Left wrist X-ray, lateral projection, image size 421x804

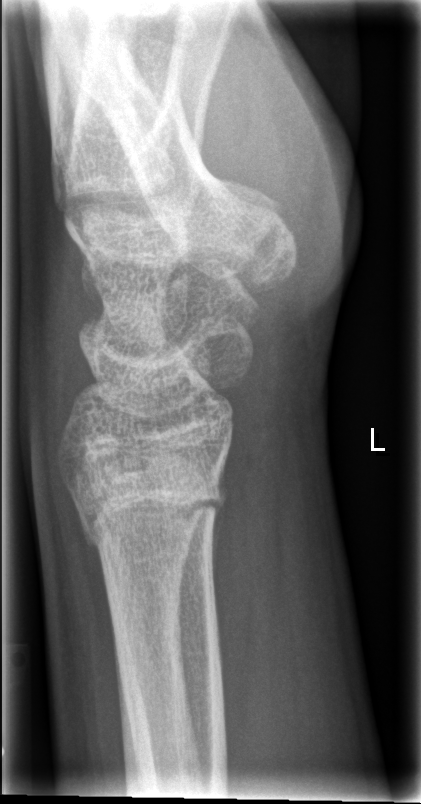 Coordinates are [x1, y1, x2, y2] in image pixels.
AO code 23r-M/3.1; 23u-E/7.
Fracture: [x1=68, y1=448, x2=234, y2=550].
Osteopenia.